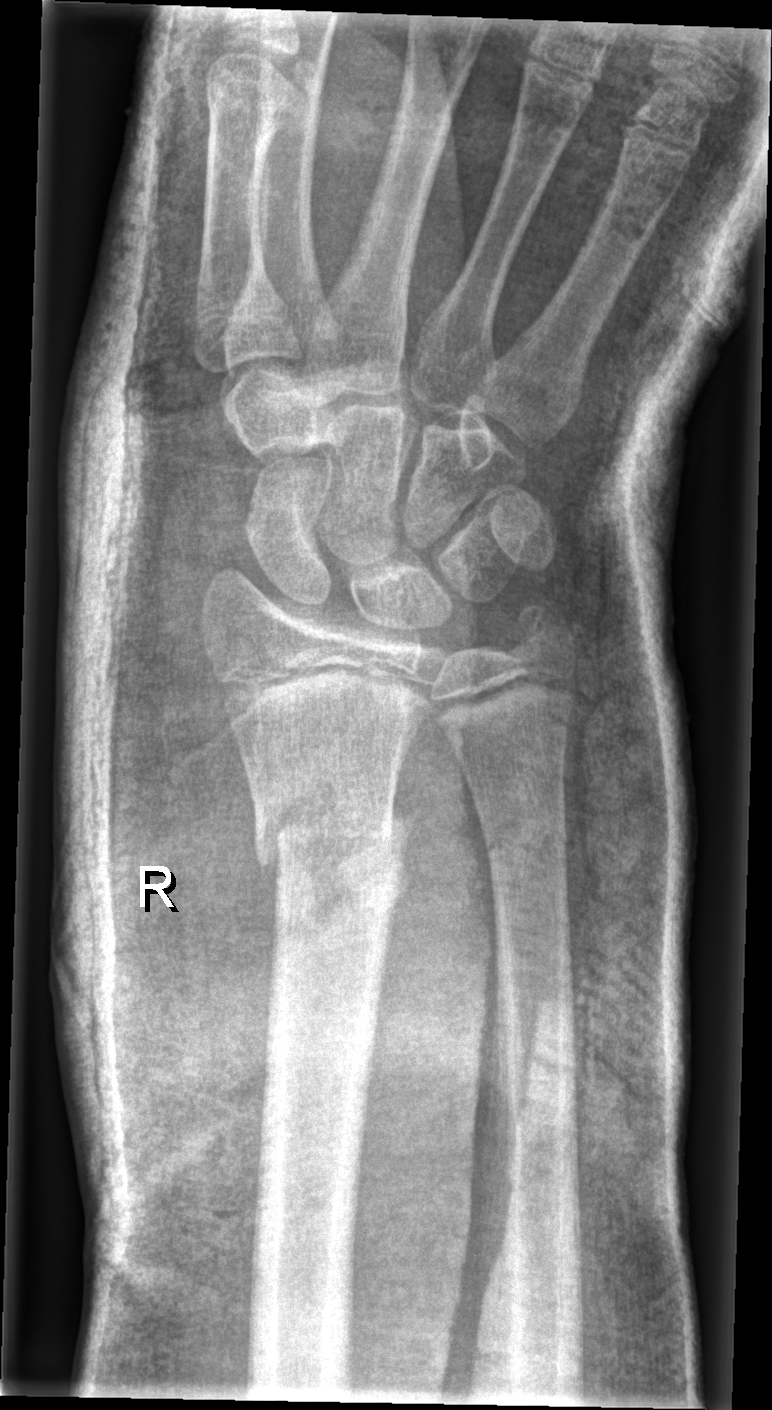

Right wrist X-ray · AP
  # boxes as x1,y1,x2,y2 (top-left / bottom-right, pixel units)
  fracture: 3 @ (252, 782, 408, 926); (507, 594, 583, 665); (482, 816, 571, 873)
  ao: 23-M/3.1; 23u-E/7